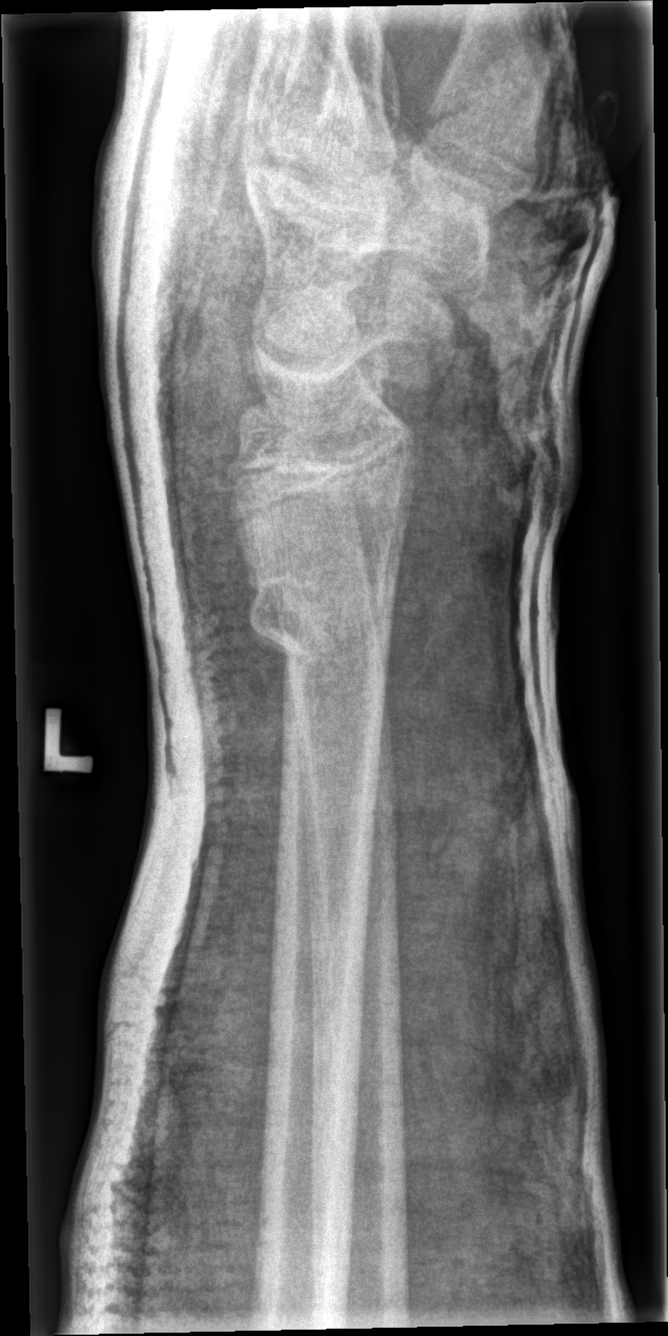 Lt wrist X-ray, lat, imaged through cast —
AO code 23r-M/3.1; 23u-M/2.1; 23u-E/7. Bone fracture — [x1=245, y1=568, x2=395, y2=665].